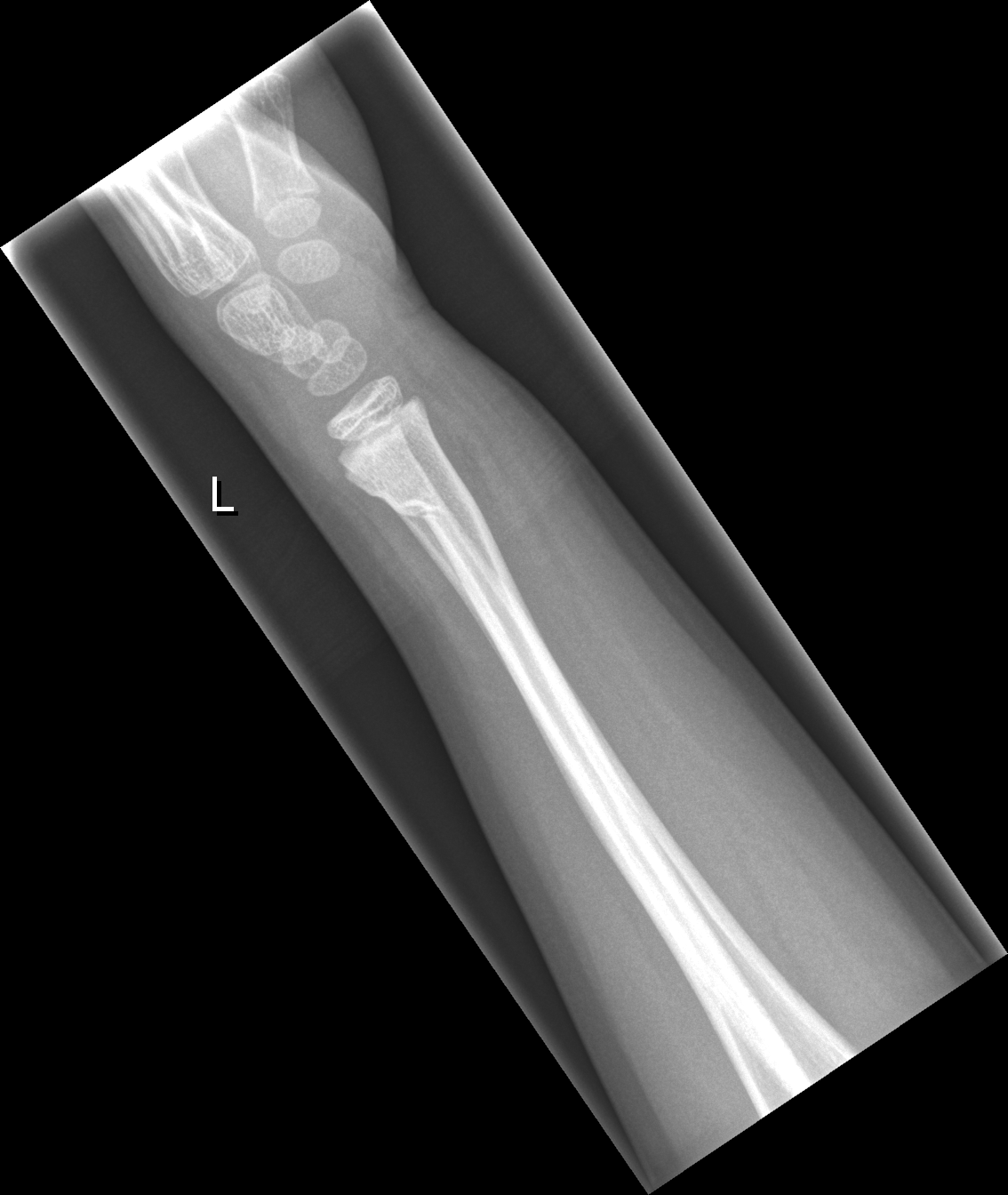

Left pediatric wrist radiograph, lateral view
Boxes as x1,y1,x2,y2 (top-left / bottom-right, pixel units).
Positive pronator fat-pad sign identified at 427,393,633,777.
Fracture identified at 387,485,500,553
  362,459,423,512.